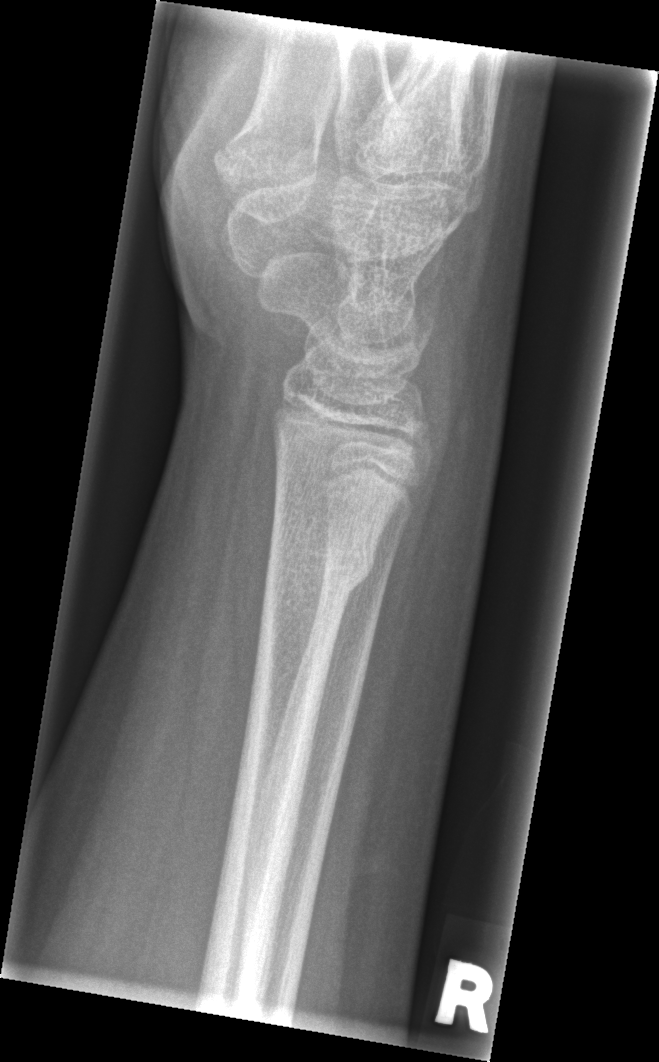 Rt wrist radiograph · lateral · 13.8-year-old boy · 94.9 mm image width.
- Boxes as x1,y1,x2,y2 (top-left / bottom-right, pixel units).
- Fracture: <263,508>-<384,606>.
- AO code 23r-M/2.1; 23u-E/7.